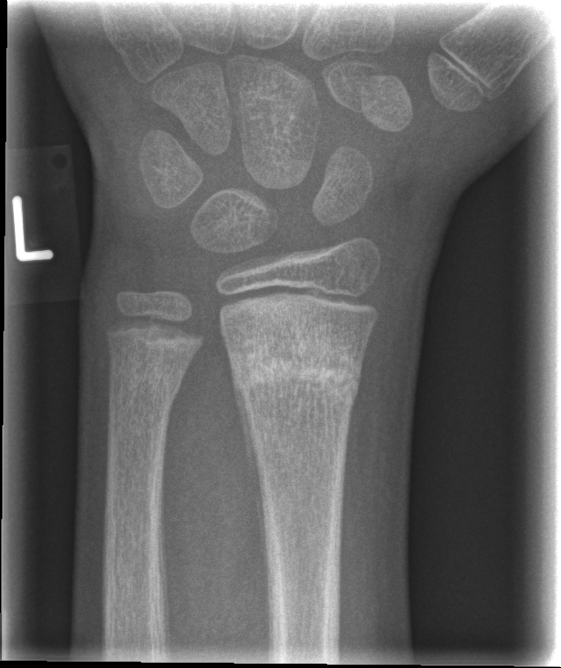

PA/AP, left wrist XR, follow-up study, image 80.8 mm wide, 561 x 668 px:
bone fracture = 2 @ (222, 334, 367, 412) (103, 354, 189, 405)
periosteal reaction = (229, 352, 272, 658)
AO/OTA = 23-M/2.1